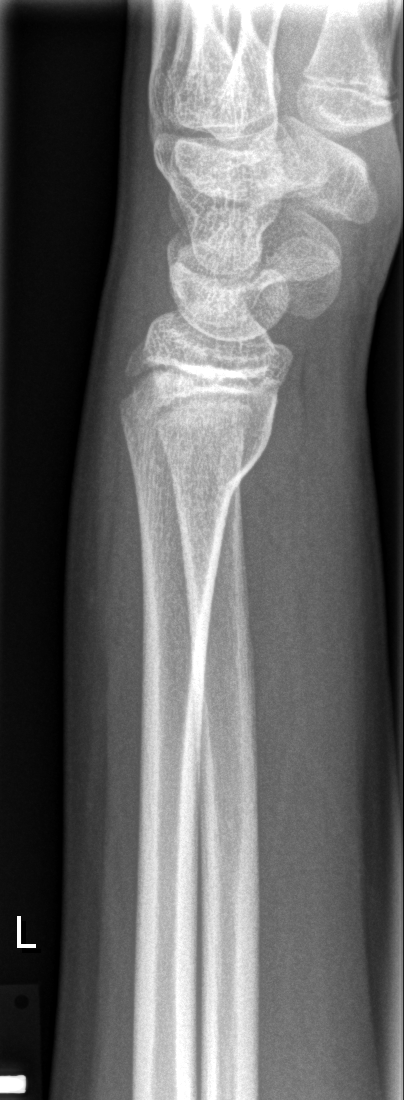 Lateral projection; left pediatric wrist radiograph; female, 13.7 yo
positive pronator fat-pad sign = 240 379 319 778
fracture = 1 @ 118 422 277 514